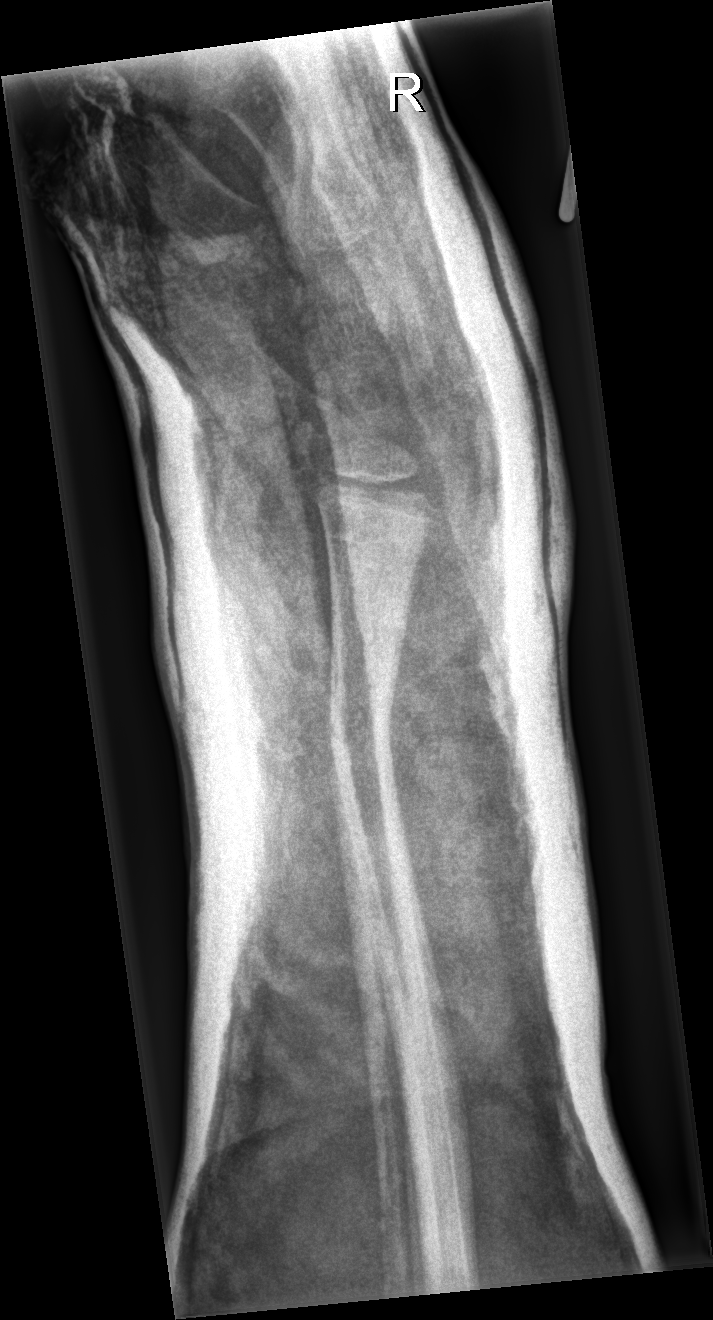 Right wrist XR; lat view; follow-up study; imaged through cast —
AO/OTA: 22-D/2.1
bone fracture: 1 @ [321, 686, 401, 772]